PA/AP view | Rt wrist plain film | pediatric patient (male, age 13.3) | Siemens —

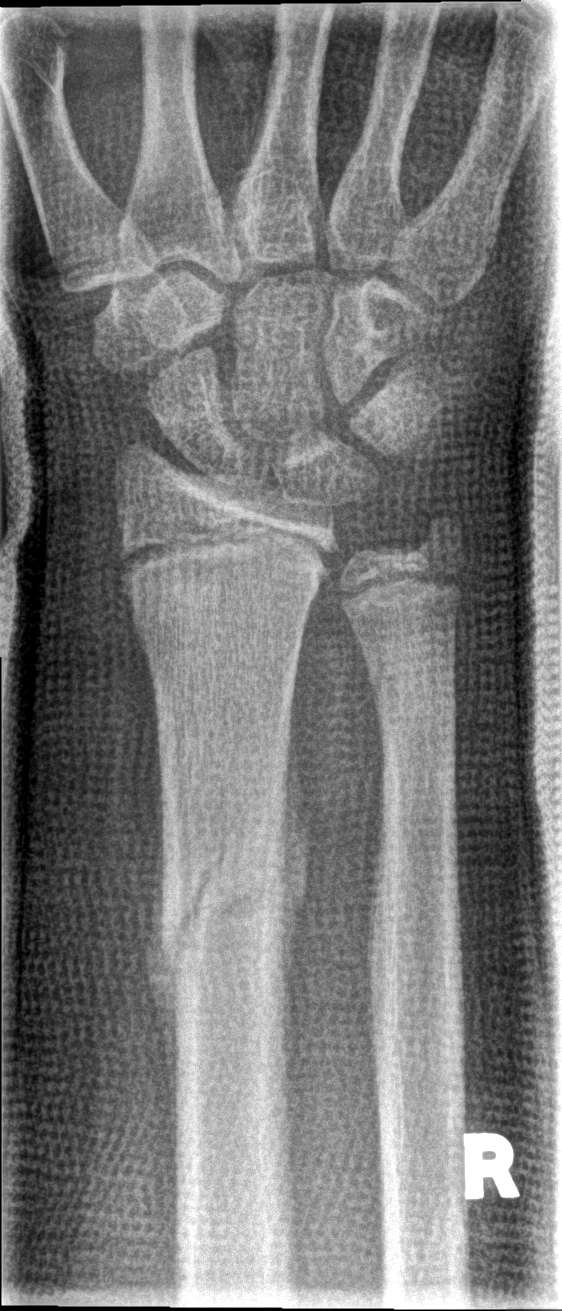
* Two periosteal thickening at <145,760>-<178,1174>, <280,688>-<310,1079>.
* One fracture at <145,826>-<294,987>.
* AO code 22r-D/2.1.